Posteroanterior · L plain radiograph of the wrist · 11.3-year-old boy
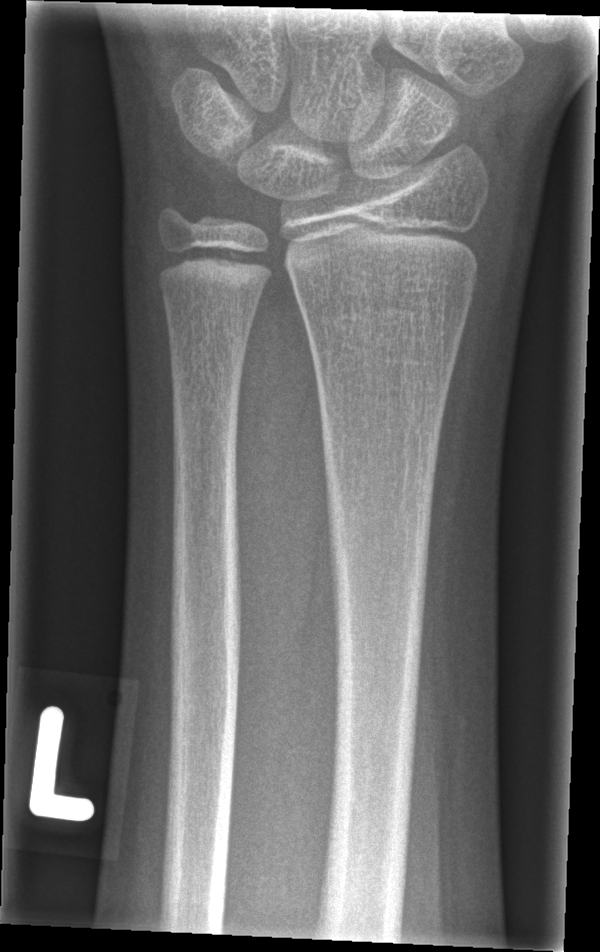

fracture: none labeled